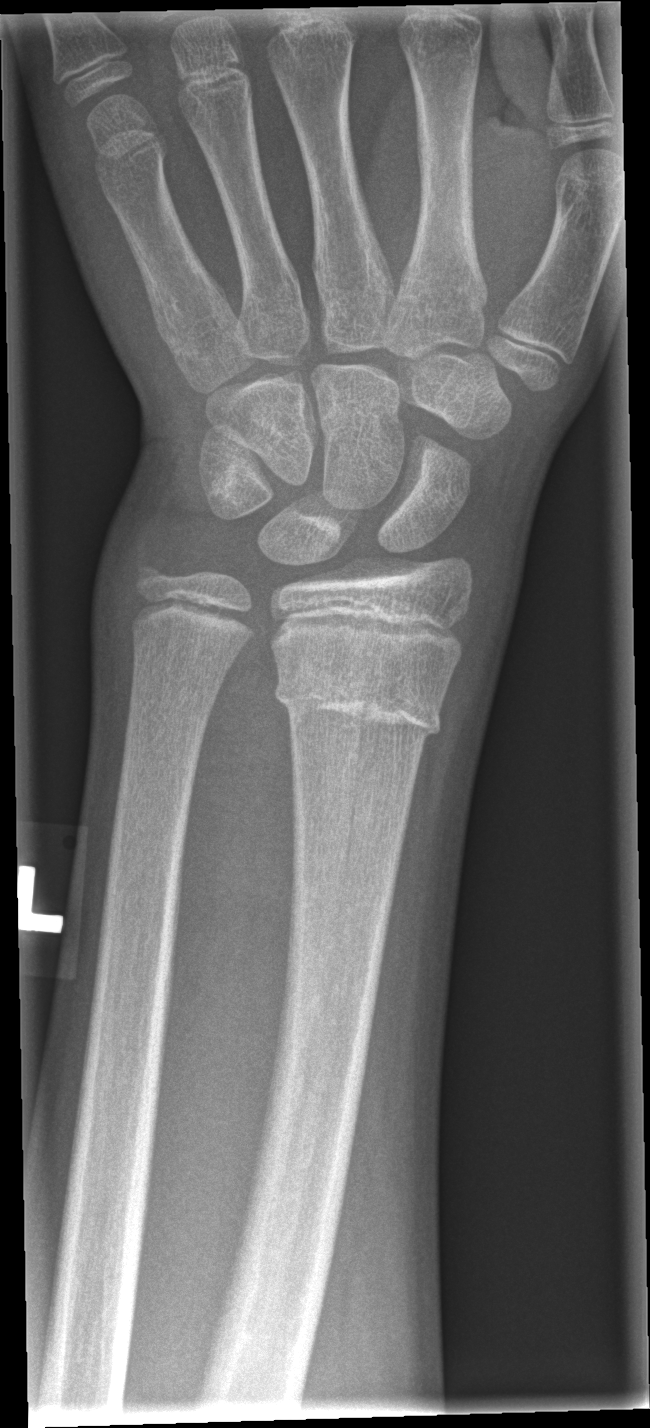 Left wrist plain radiograph of the wrist; frontal; image size 650x1428:
Q: Locate any fractures.
A: Two bone fractures at [271, 665, 447, 744], [123, 542, 183, 605]
Q: AO code?
A: AO/OTA classification: 23r-M/2.1; 23u-E/7